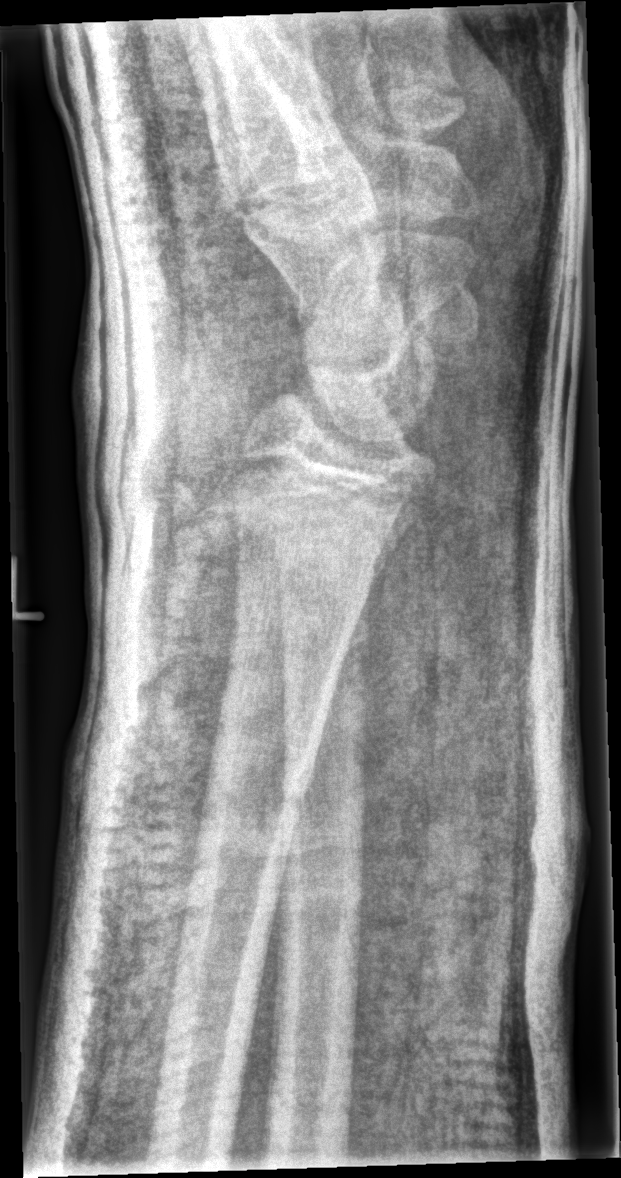
Lat view, left wrist plain film, subsequent exam, cast in situ, detector: Siemens, image 89.4 mm wide, 621 by 1178 pixels —
Fx: <199,743>-<308,828>. AO code 22r-D/4.1; 23u-M/3.1.